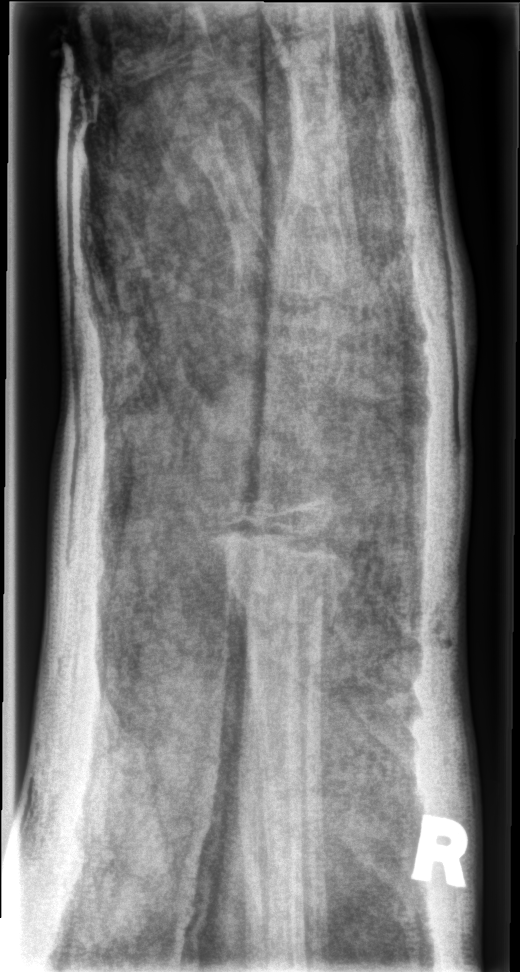

R wrist plain film | lat | 520x972.
* AO code 23r-M/3.1; 23u-M/2.1.
* One bone fracture at (219, 534, 354, 626).